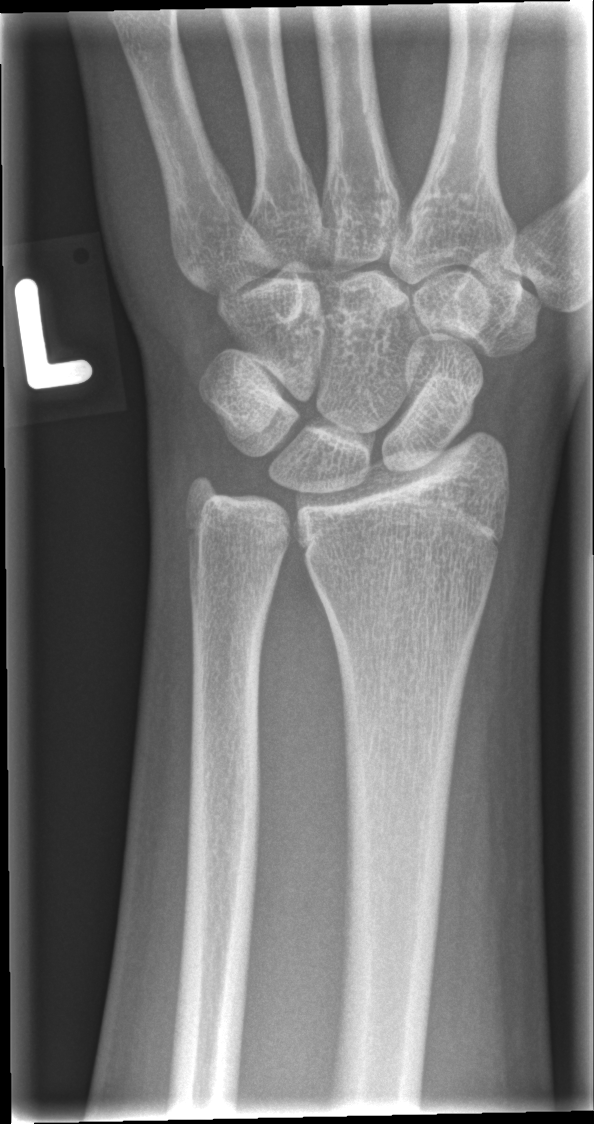

Frontal view; left wrist XR; 15.2-year-old female
Q: Any fracture seen?
A: No fracture annotation